Right wrist plain film · lat projection · 9.5-year-old female.
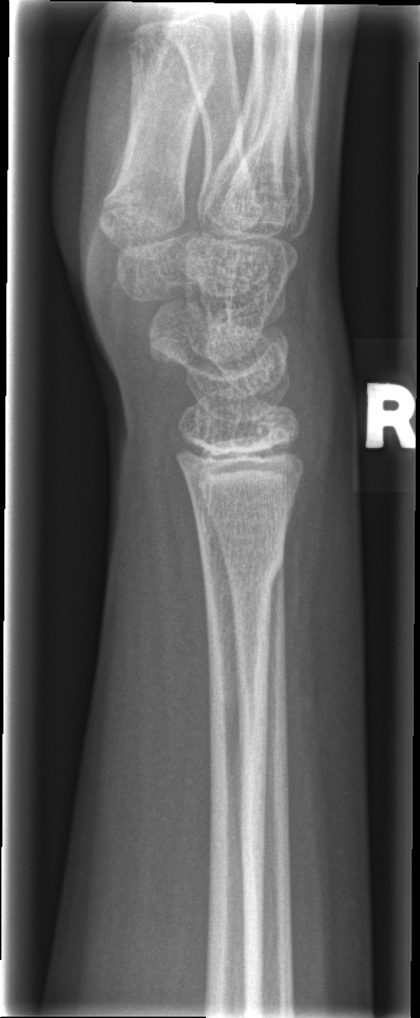
(bounding boxes in image-pixel xyxy)
Q: Is there a fracture?
A: Fracture identified at (197, 529, 285, 594)
Q: AO code?
A: Fracture classified AO/OTA 23r-M/2.1